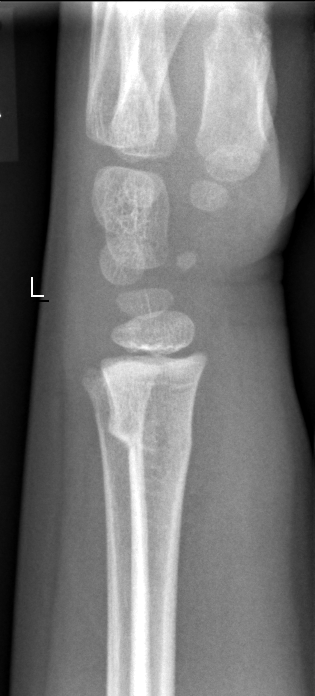

Lateral · left wrist XR · presentation radiograph · acquired on Siemens.
AO code: 23-M/2.1
Fracture: 1 @ 103 395 196 464